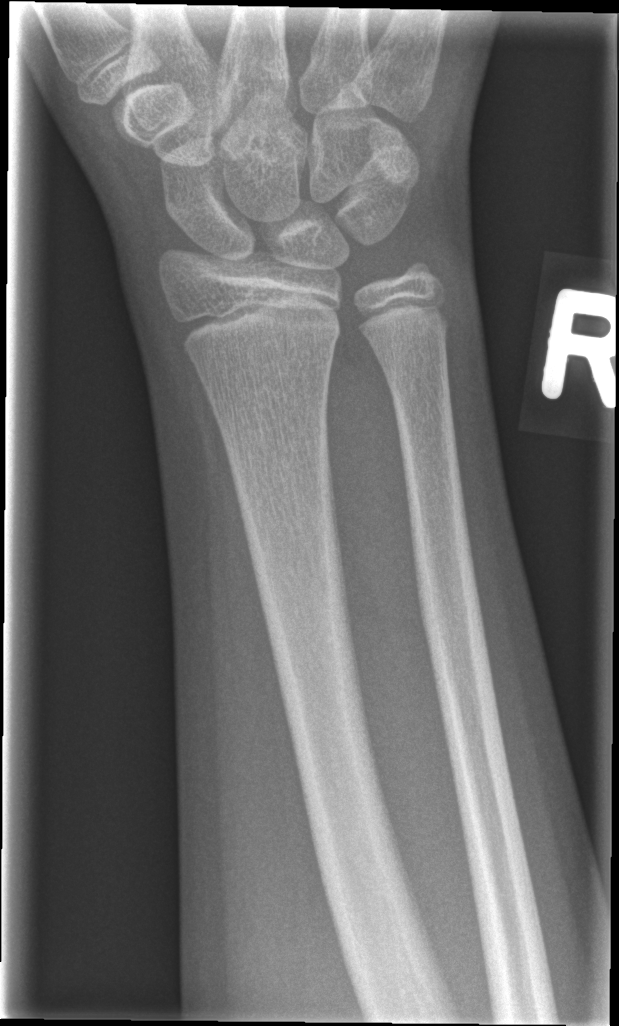
AP projection · right wrist X-ray · female, 11.4 yo · index exam · detector: Siemens · image size 619x1026
FINDINGS: Fx: none.